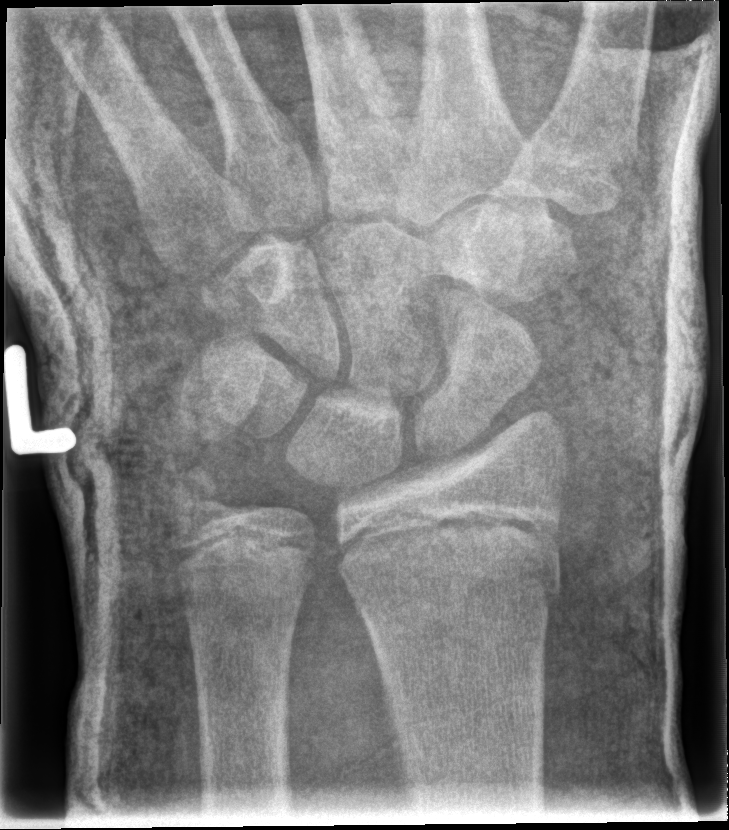 L wrist X-ray; PA view; 13.9y M; subsequent exam; cast present; image 105.0 mm wide.
(coordinates are [x1, y1, x2, y2] in image pixels)
AO/OTA: 23r-M/3.1; 23u-E/7
Fx: (334, 520, 570, 611); (161, 457, 242, 531)